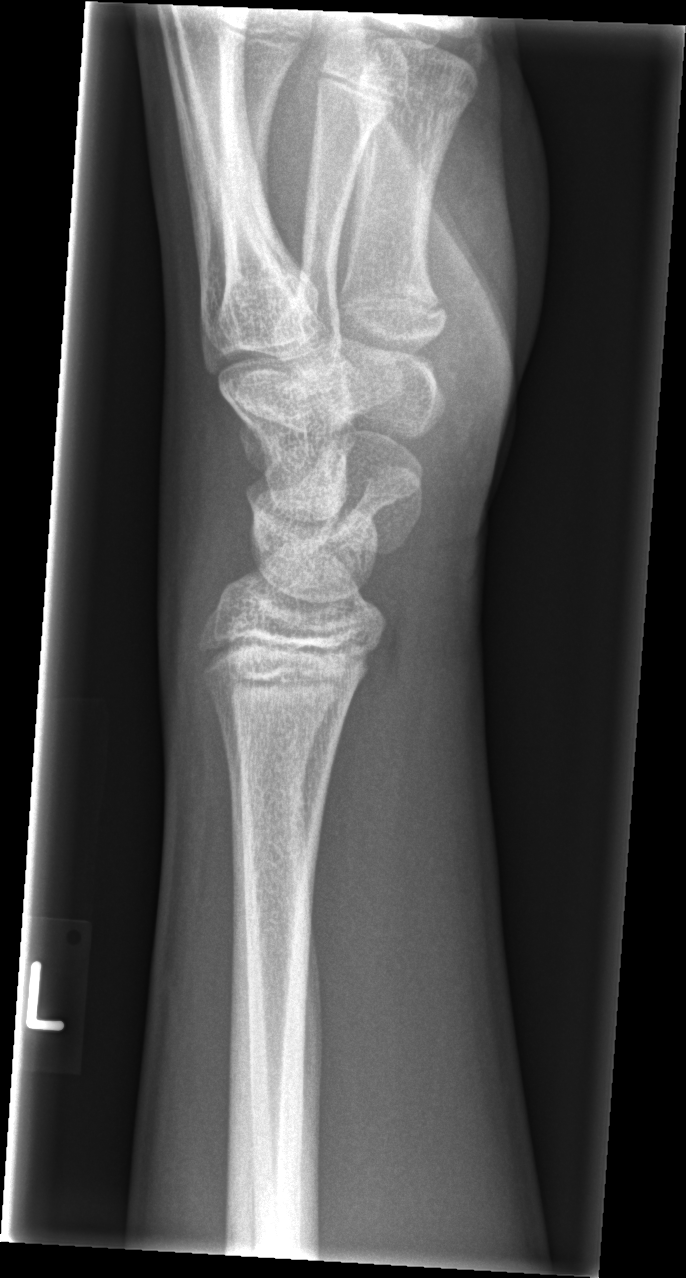
Lat; left wrist plain film; 14.1y M; image width 98.8 mm:
No fracture annotation. One pronator sign at bbox(311, 640, 415, 1017).